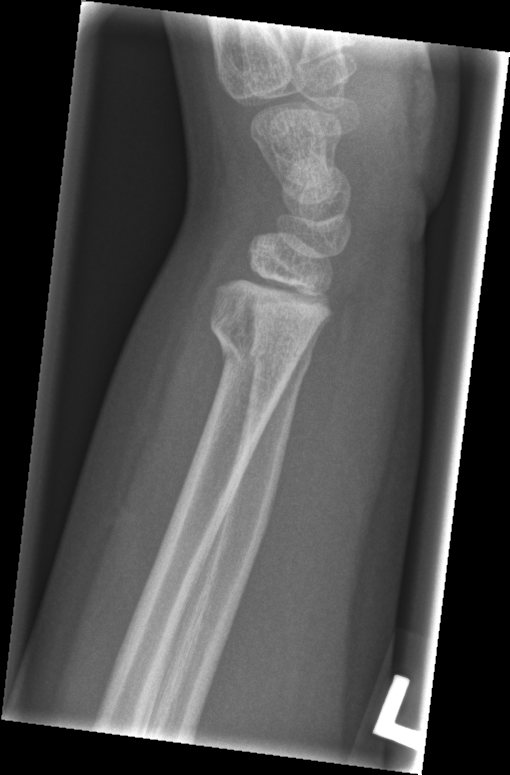

Lateral projection, L wrist XR, initial study:
Fracture classified AO/OTA 23-M/2.1.
Two Fx at 206,311,278,375 | 247,339,313,384.